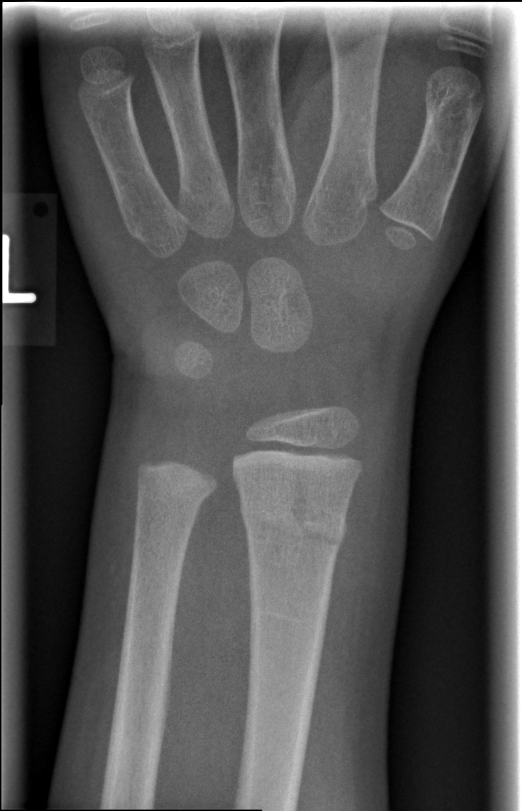

Lt wrist XR · frontal · presentation radiograph —
bone fracture = bbox(237, 491, 350, 554), bbox(133, 469, 214, 514)